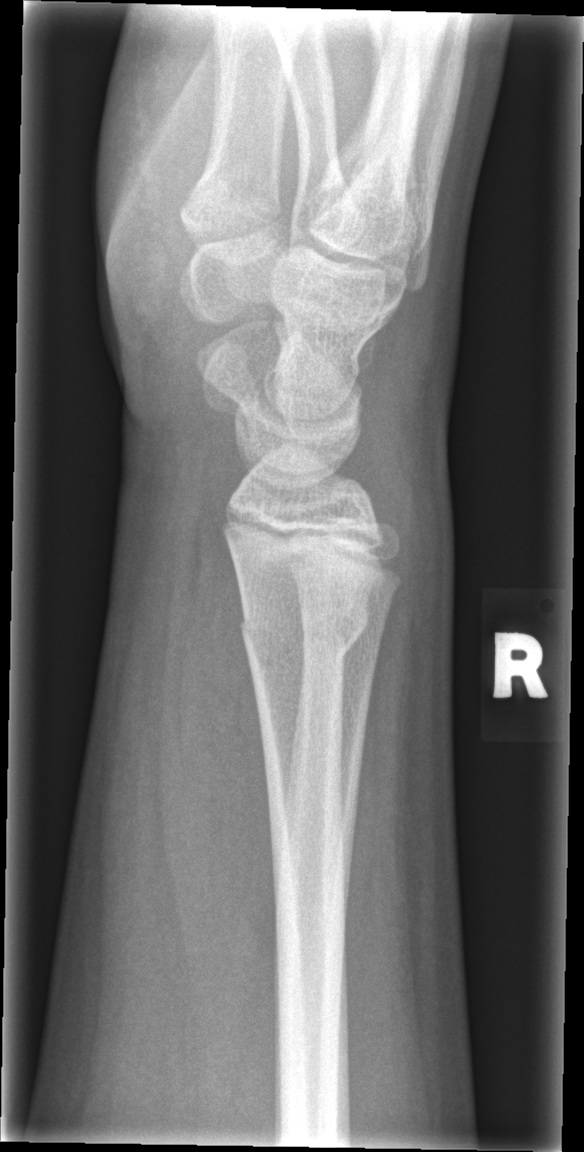

Lat view | right wrist plain radiograph of the wrist | 13.2-year-old male | initial study | image size 584x1152
positive pronator fat-pad sign = <163,518>-<287,1063>
AO/OTA = 23r-M/3.1
Fx = <235,593>-<375,670>